Posteroanterior · right wrist plain film.
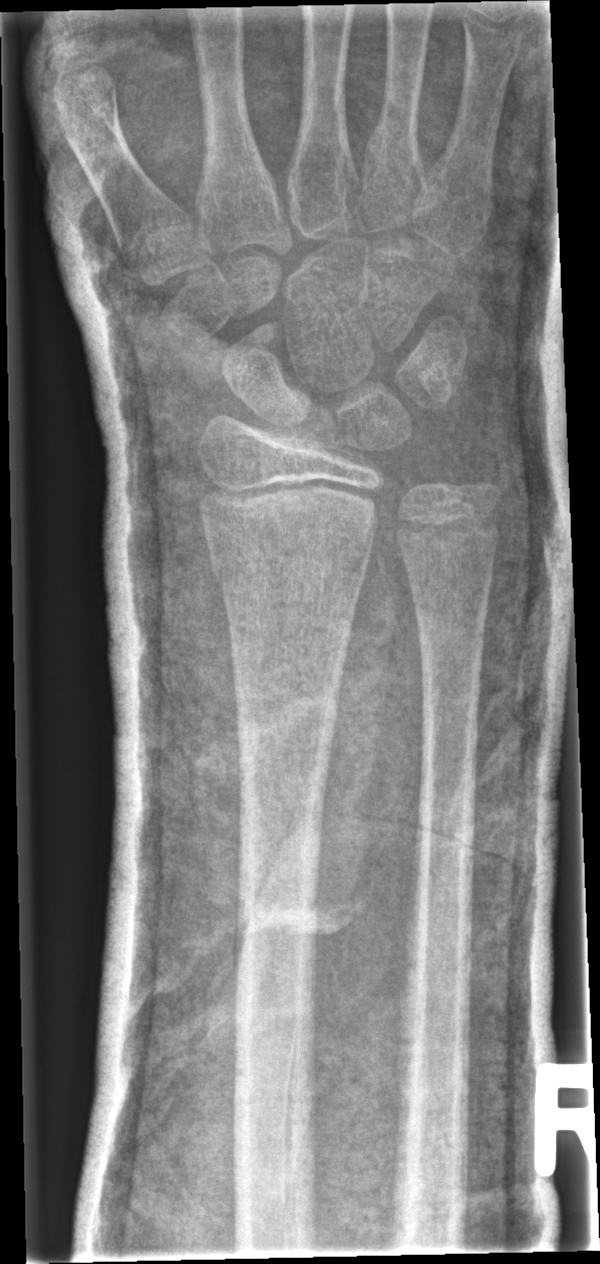 Bone fracture: 205,508,383,593. AO/OTA classification: 23r-E/2.1.